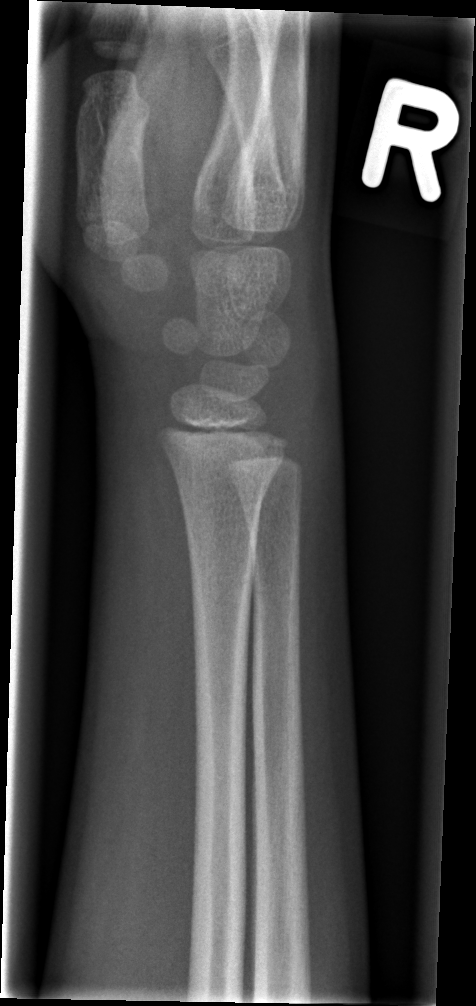
Lat view | right wrist X-ray | age 7.1 y, girl —
Findings: One fracture at 166 447 287 510. AO/OTA classification: 23r-M/2.1.